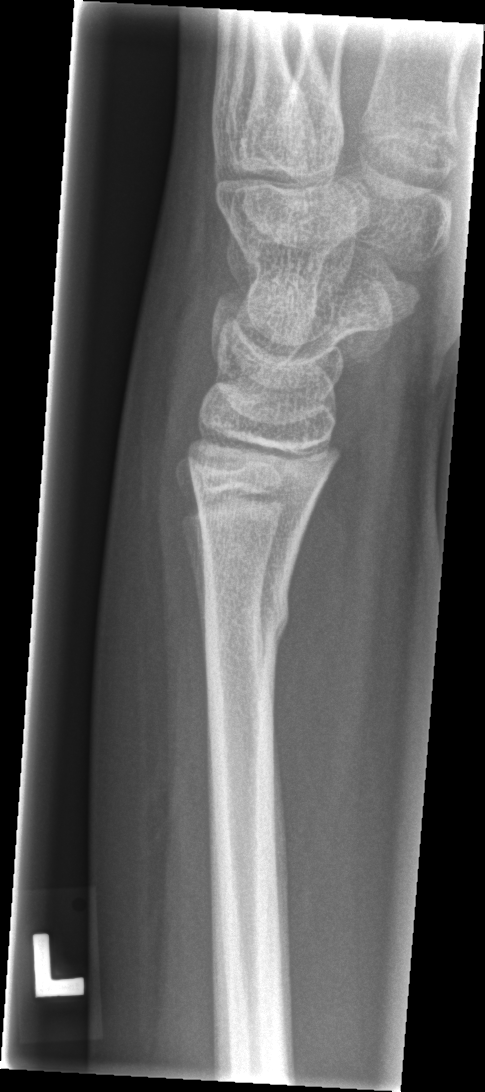 Left wrist plain radiograph of the wrist | lateral projection | pediatric patient (male, age 11) | index exam | 69.8 mm image width —
Bone fracture = [x1=201, y1=578, x2=295, y2=661]
Pronator sign = 1 @ [x1=270, y1=458, x2=356, y2=839]
AO classification = 23r-M/2.1